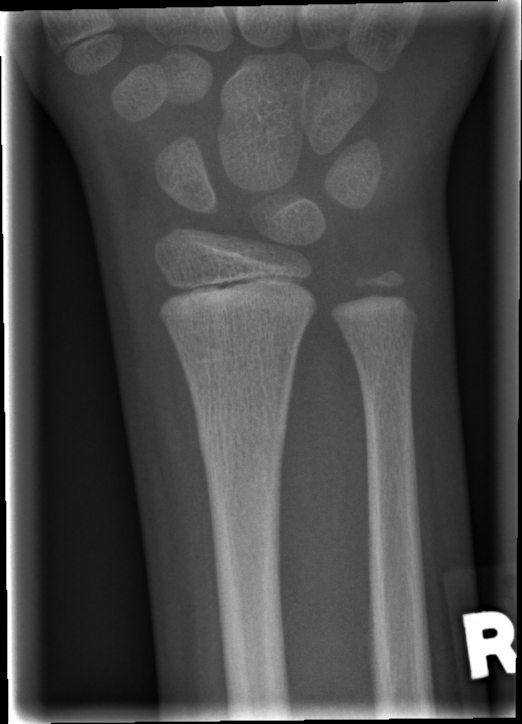 R wrist plain film | PA | pediatric patient (boy, age 7.7)
Q: Fracture present?
A: Bone fracture identified at <194,390>-<290,465>